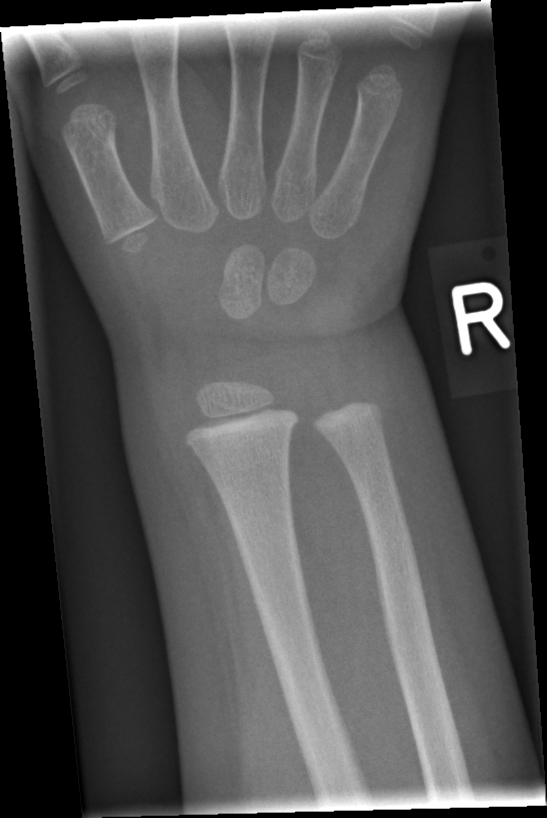
PA/AP | Rt wrist X-ray | female, 2 yo.
- No fracture labeled.